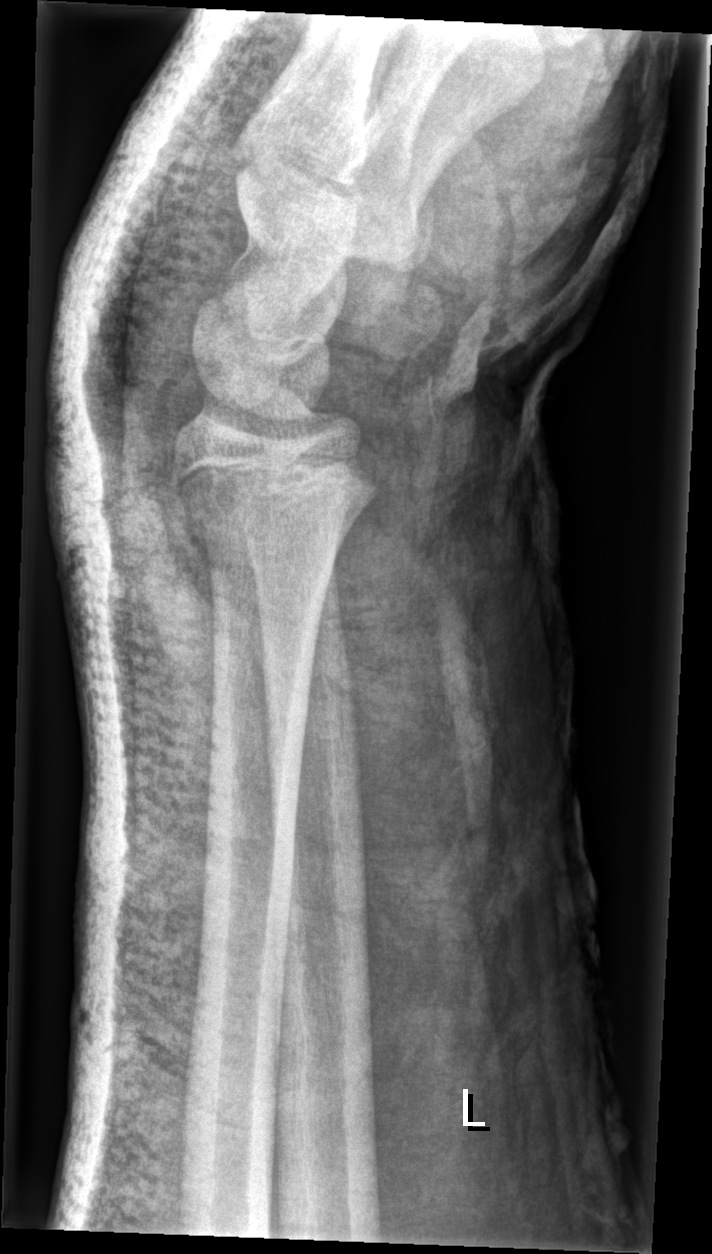
Left wrist plain film, lat view, male, 16.4 yo
(bounding boxes in image-pixel xyxy)
Bone fracture = 1 @ bbox(167, 439, 383, 537)
AO classification = 23r-E/2.1